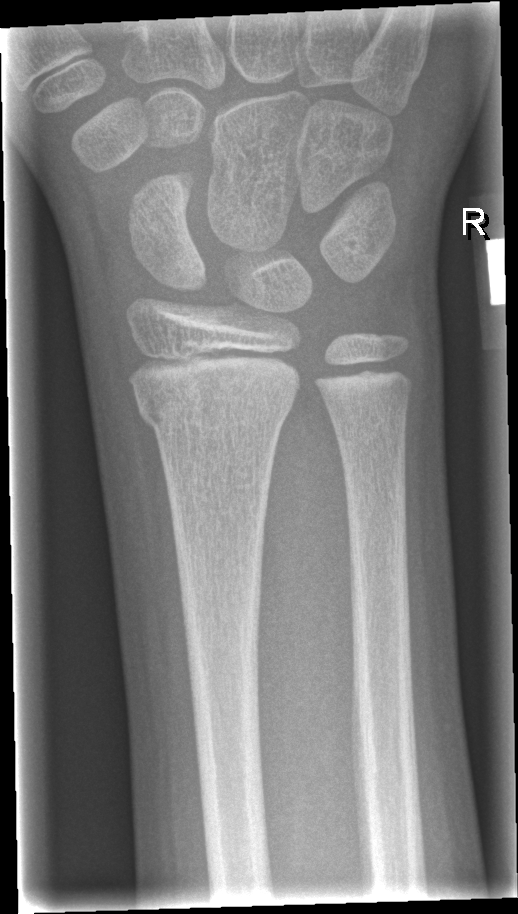

R wrist radiograph · frontal · Siemens · image size 518x914:
* Pixel coordinates, top-left origin, xyxy.
* AO/OTA classification: 23r-M/2.1.
* Fracture identified at (133, 383, 297, 442).